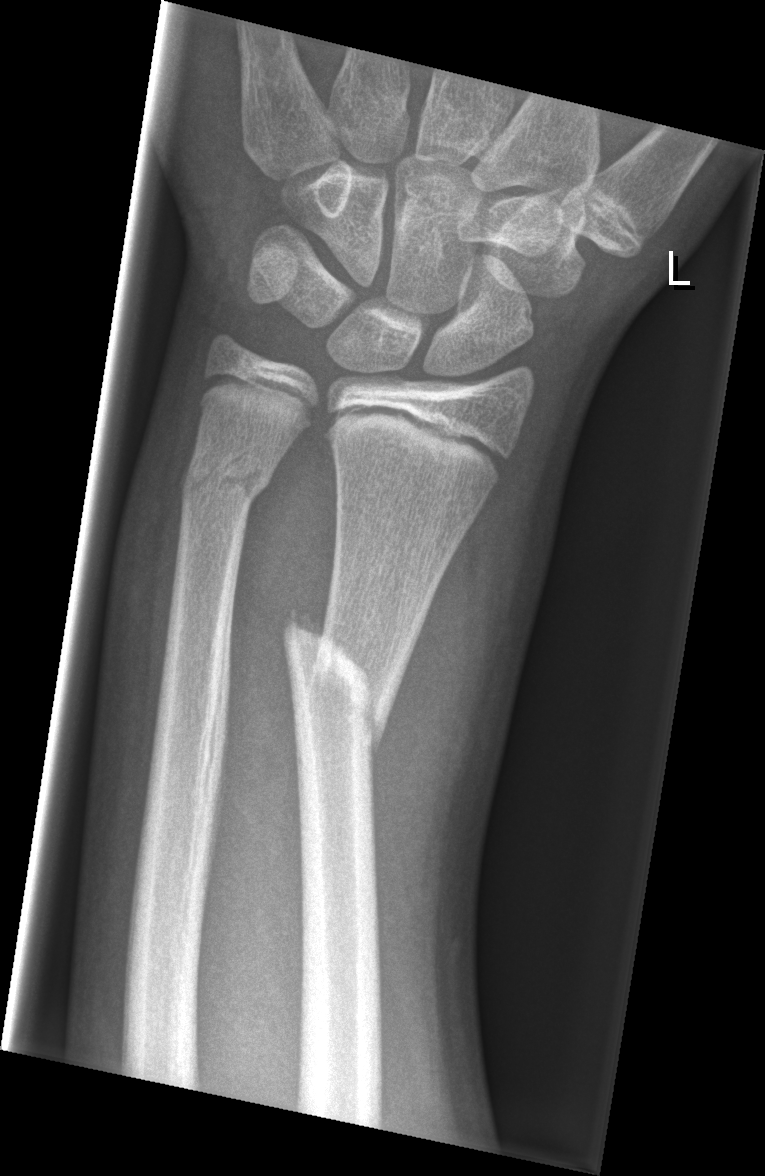
L plain radiograph of the wrist · AP · 11.9y F · Siemens · image width 110.2 mm · 765x1176 —
Bounding boxes in image-pixel xyxy.
Fracture: [x1=281, y1=608, x2=398, y2=761], [x1=177, y1=449, x2=274, y2=511].